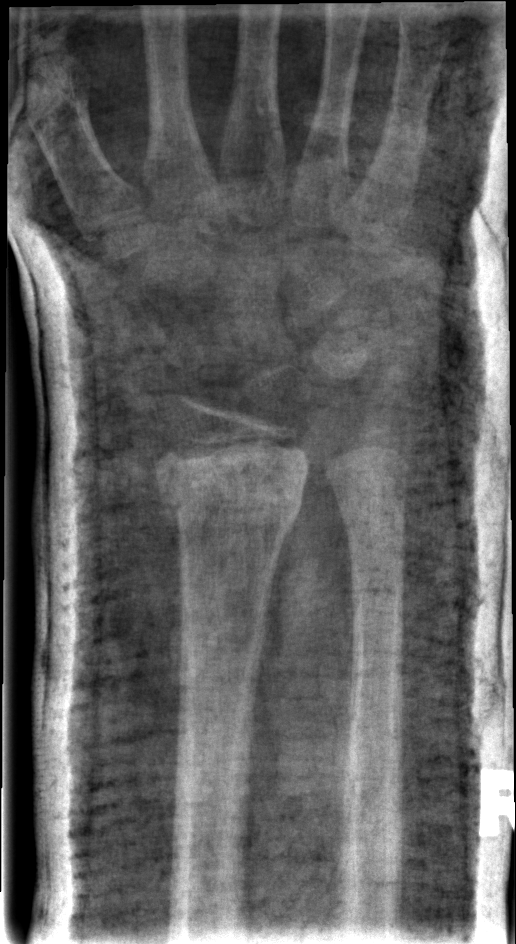

Right wrist XR, frontal view, image width 74.3 mm —
- Bone fracture — bbox(161, 456, 307, 540).
- AO/OTA classification: 23r-M/3.1; 23u-M/2.1.